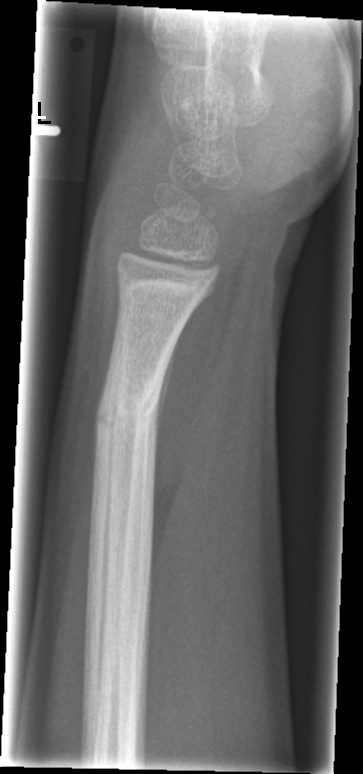 Lateral view · L wrist plain film · follow-up study —
bone fracture = 90 382 164 432
positive pronator fat-pad sign = 1 @ 148 287 229 552
AO code = 23-M/3.1